Lat view; R wrist XR; image width 72.9 mm 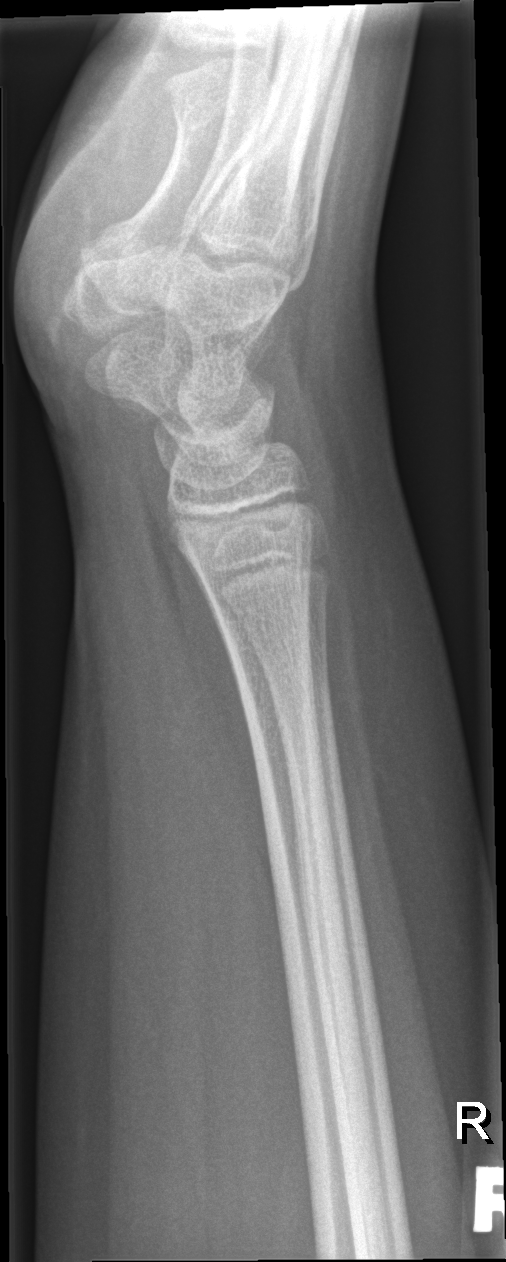

{
  "fracture": "none labeled"
}